Left plain radiograph of the wrist | PA/AP view | pediatric patient (girl, age 12.4) —

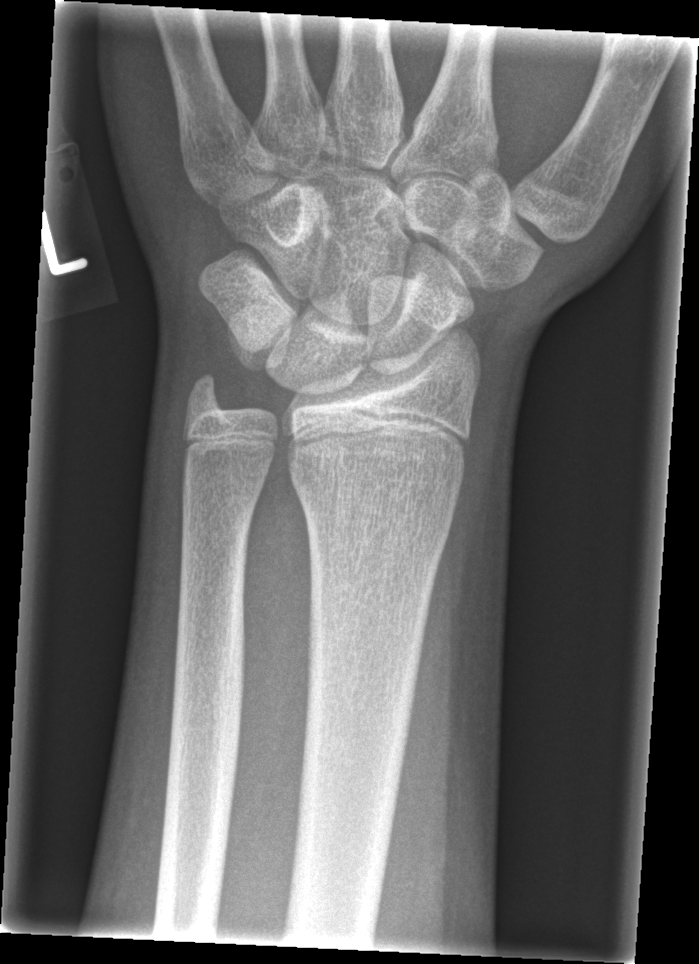 Fx: none labeled